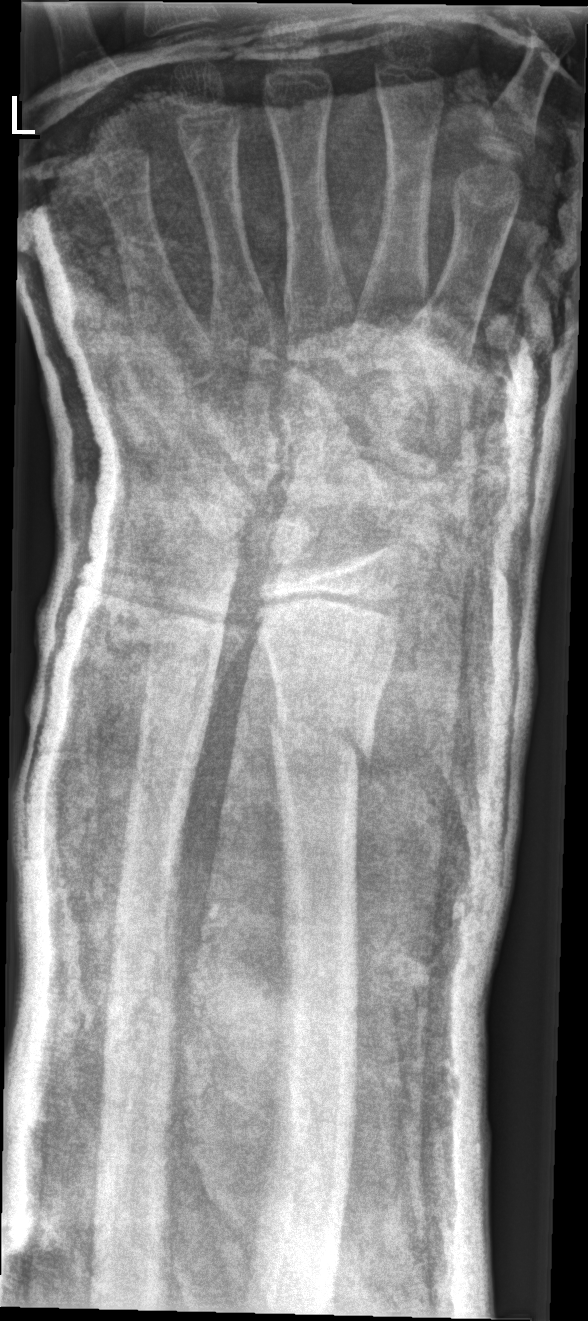

Frontal view · L plain radiograph of the wrist · boy, 11.6 yo · cast in situ · acquired on Siemens · 588 x 1321 px —
* Fx — bbox(264, 688, 381, 784).